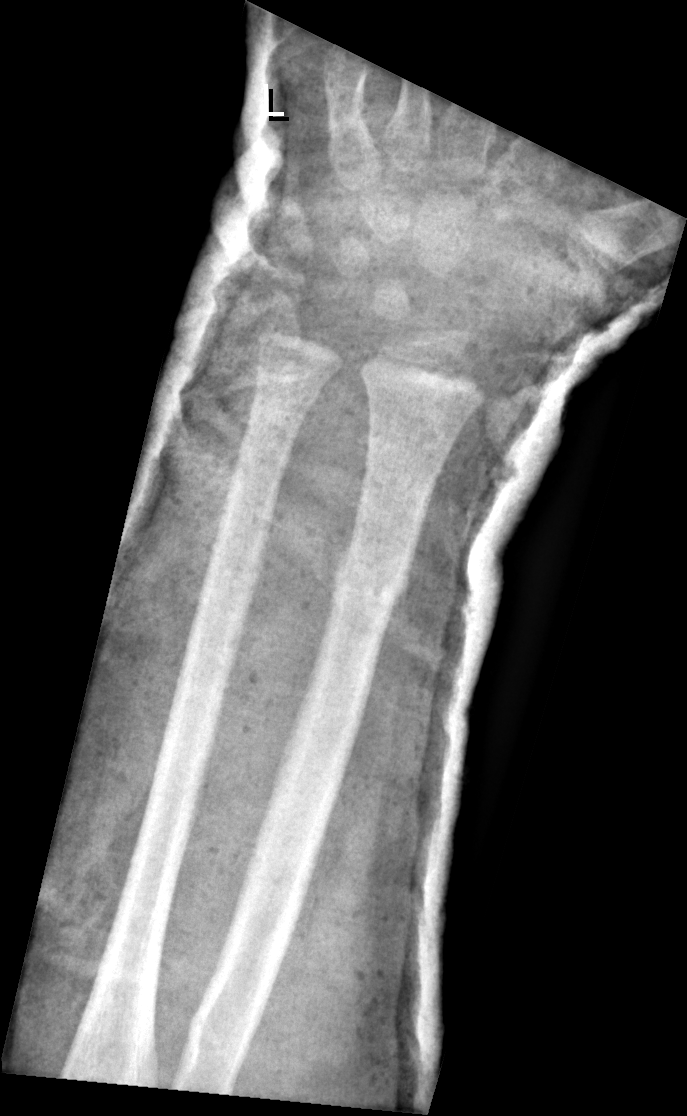
L wrist plain film; posteroanterior view; age 3.7 y, female; follow-up; imaged through cast; 687x1116
{"fracture": "<326,551>-<413,609> <252,359>-<322,411>", "ao": "22r-D/2.1; 23u-M/2.1"}